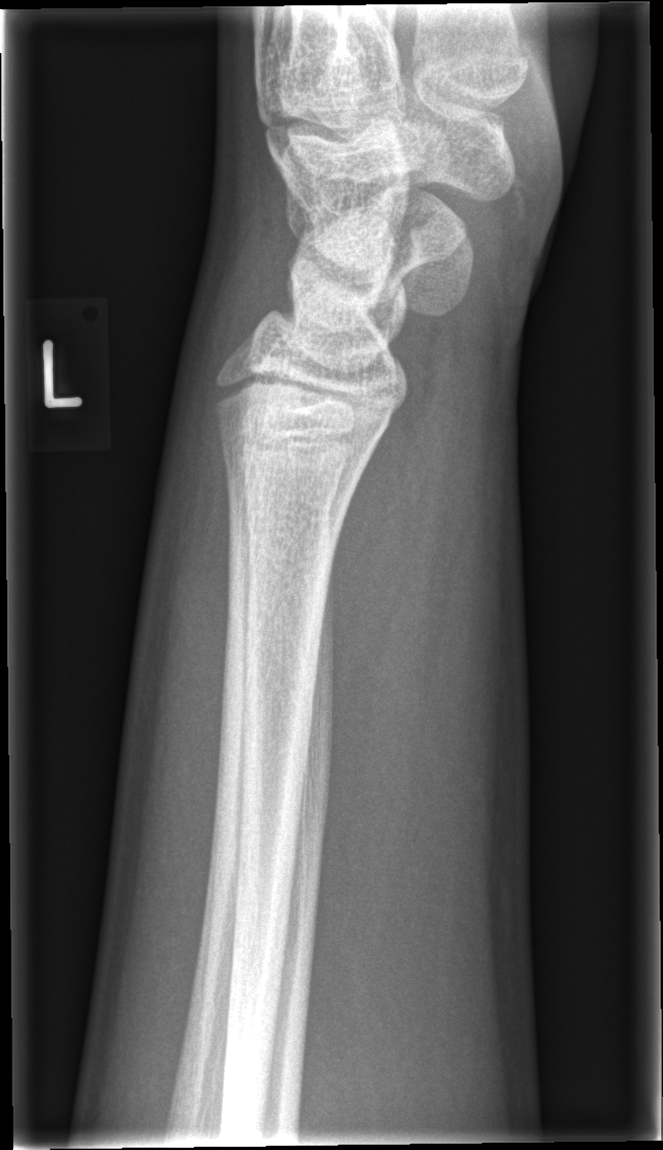 Lat view, left wrist X-ray, Siemens, 663x1150:
positive pronator fat-pad sign: 1 @ [326, 376, 431, 718]
fracture: none labeled